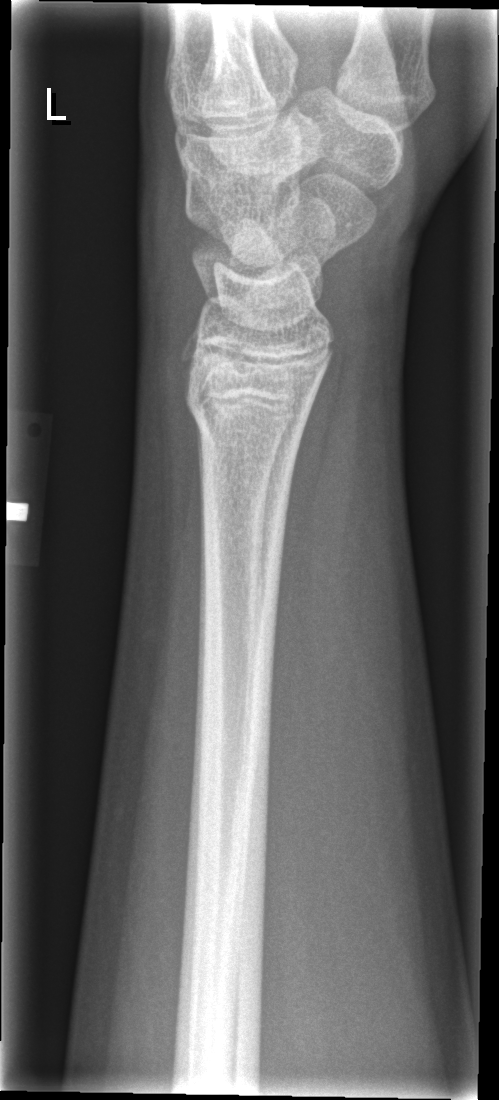
Lt wrist X-ray, lat view:
AO code = 23r-M/2.1
bone fracture = 1 @ 182 383 312 454